Lateral view; left wrist X-ray; Siemens 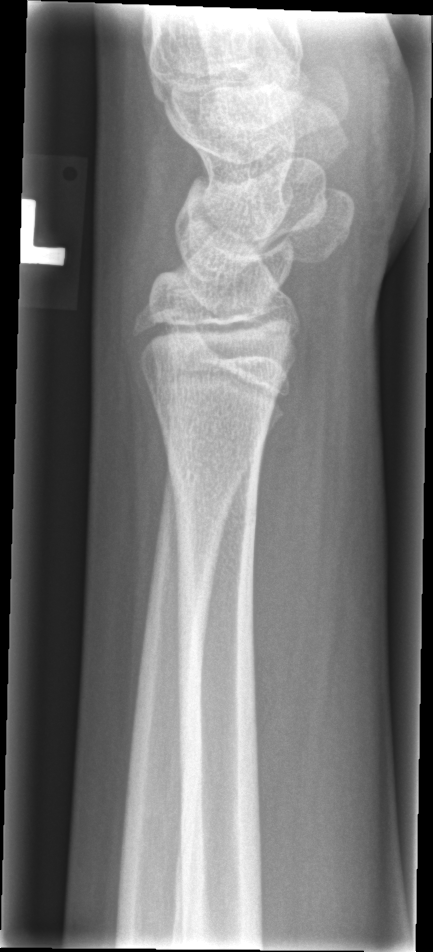

Fx: present but not clearly seen in this view
AO classification: 23r-M/3.1